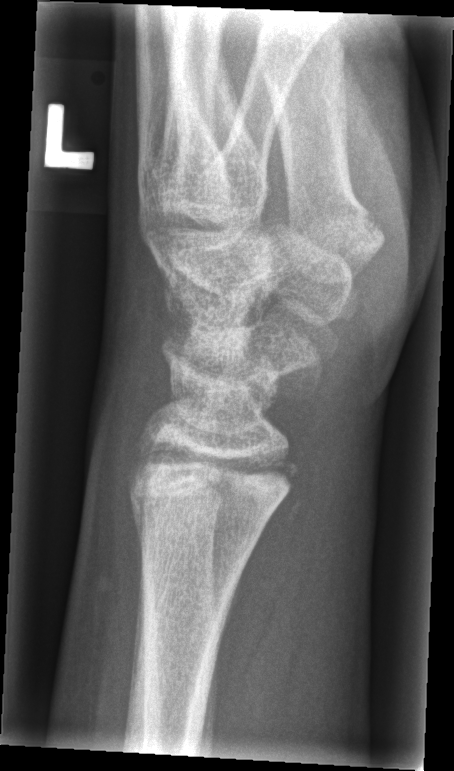
Lat projection; L plain radiograph of the wrist
fracture: bbox(123, 440, 299, 535)
osteopenia: present